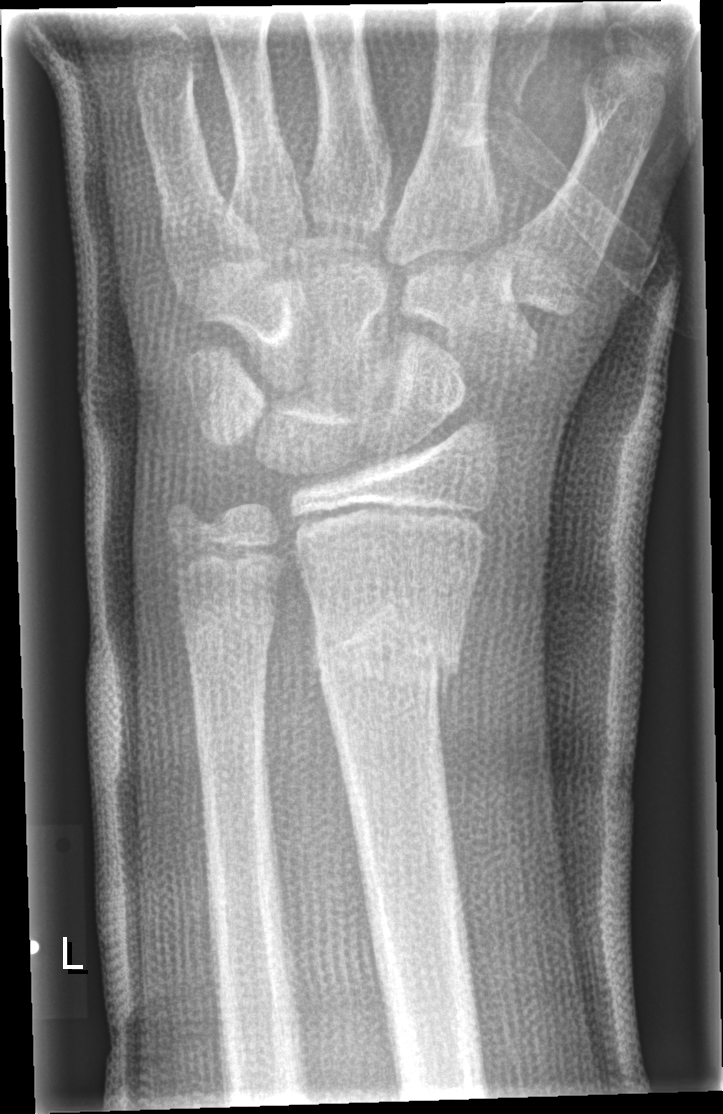

Lt wrist X-ray | AP | cast in situ | 104.1 mm image width
FINDINGS — Fx: 310,589,467,725; 181,602,278,670; 157,491,217,549. AO code 23r-M/3.1; 23u-M/2.1; 23u-E/7.